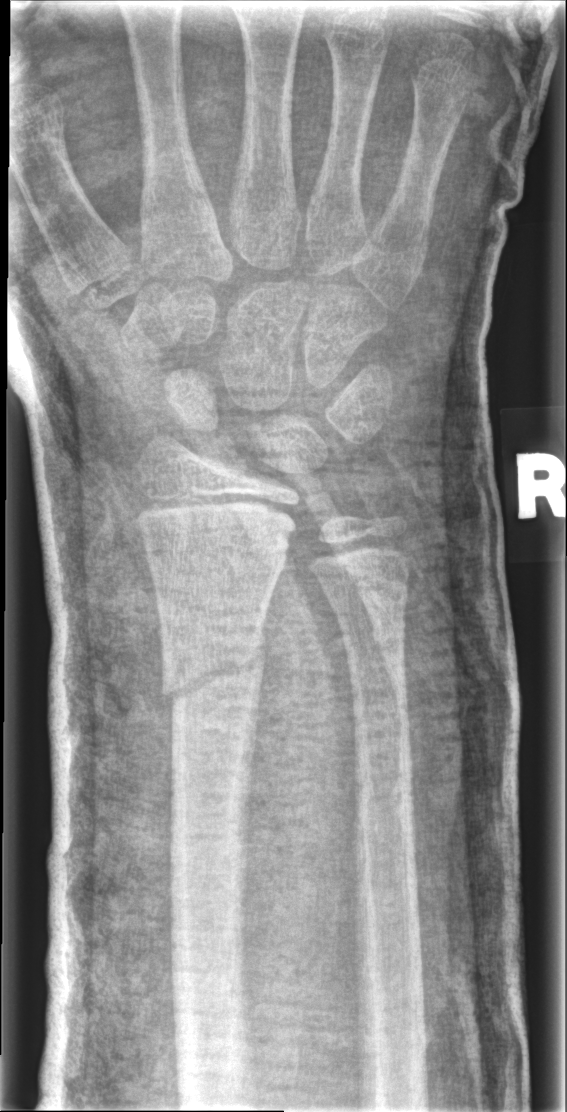 PA/AP view | right wrist plain film
  fracture: 158 636 268 708
  ao: 23r-M/3.1